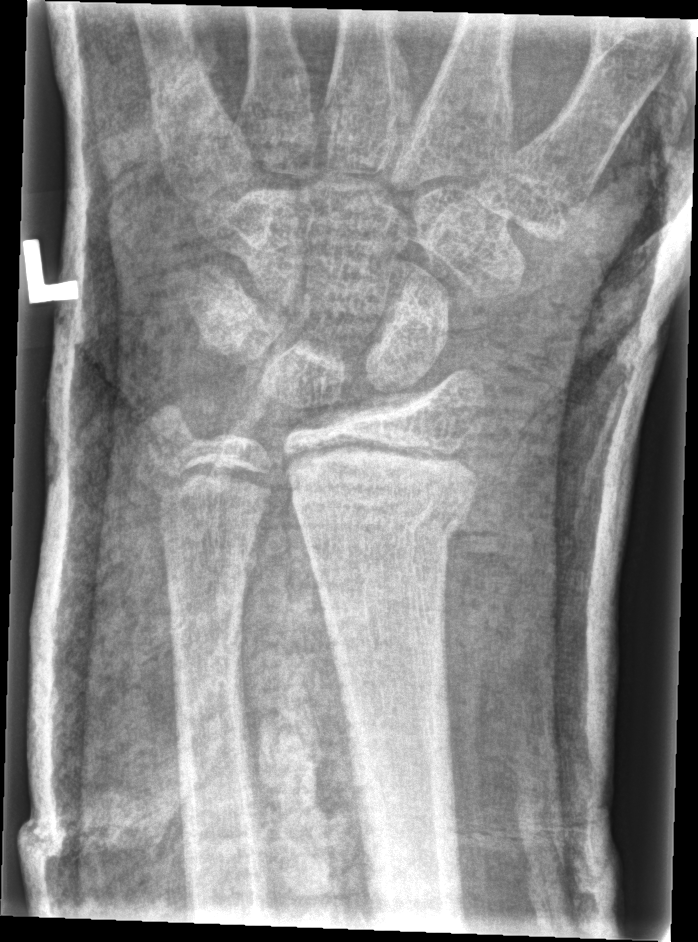 PA/AP; Lt pediatric wrist radiograph; pediatric patient (boy, age 12.3); imaged through cast; 698x942
FINDINGS — (boxes as x1,y1,x2,y2 (top-left / bottom-right, pixel units)) Fracture: (left=286, top=472, right=474, bottom=545), (left=141, top=402, right=204, bottom=462). AO/OTA classification: 23r-M/2.1; 23u-E/7.